L wrist radiograph | frontal | 13.1-year-old female. 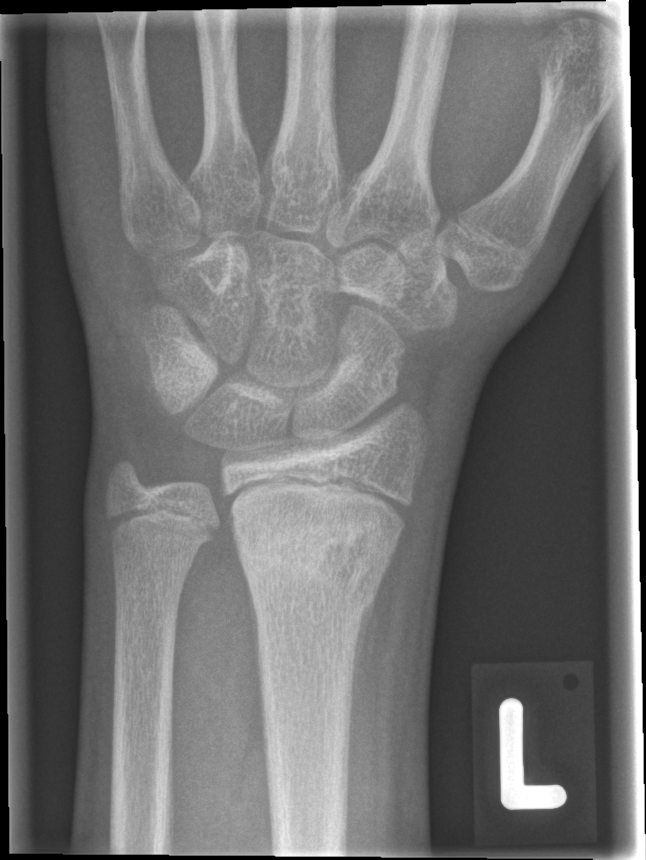 Bone fracture — (left=228, top=509, right=399, bottom=625).
Periosteal new bone: (left=351, top=591, right=380, bottom=740) (left=243, top=570, right=264, bottom=723).